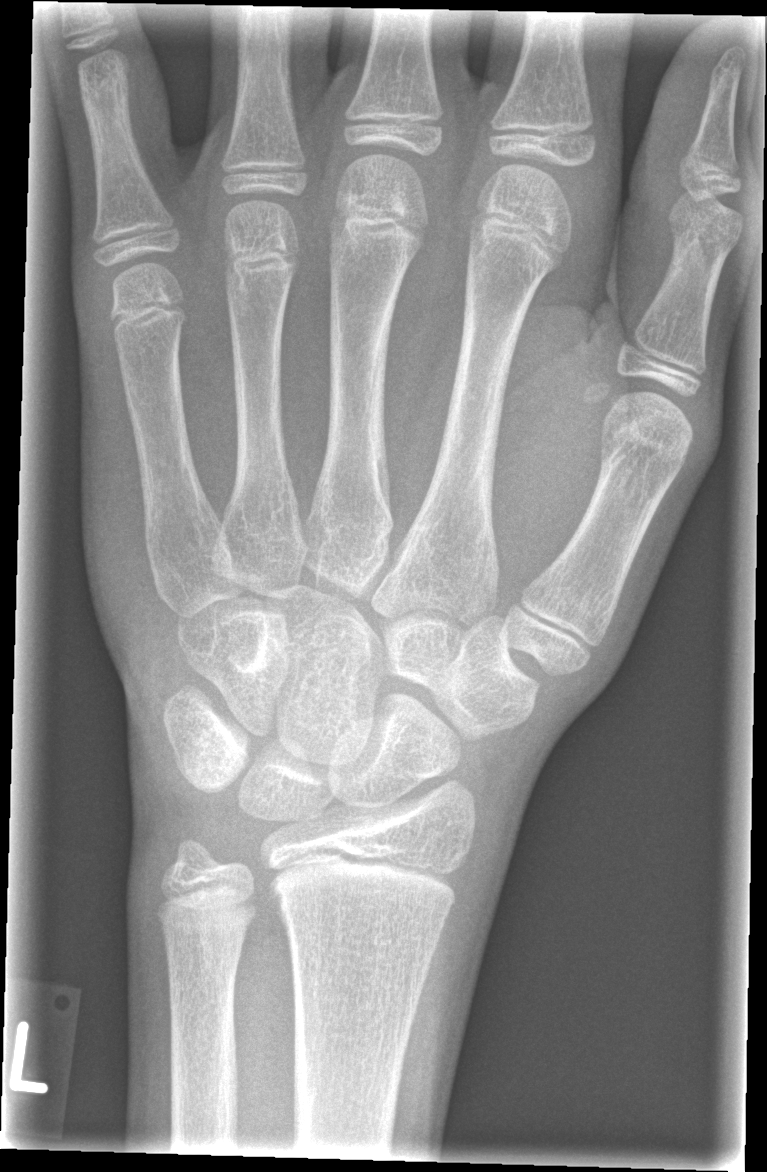

Left wrist XR; frontal projection.
Findings: No fracture annotation.